Lateral; R wrist plain film; 7.3y F; diagnosis uncertain; image 60.5 mm wide —

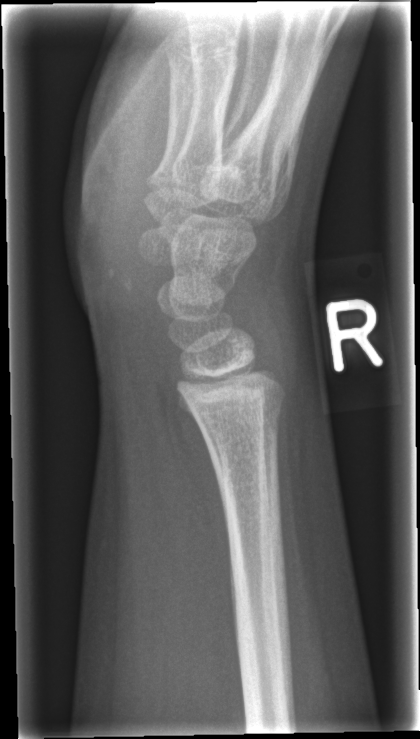

Findings: (coordinates are [x1, y1, x2, y2] in image pixels) AO/OTA classification: 23r-M/2.1. Fx: <184,391>-<289,437>.